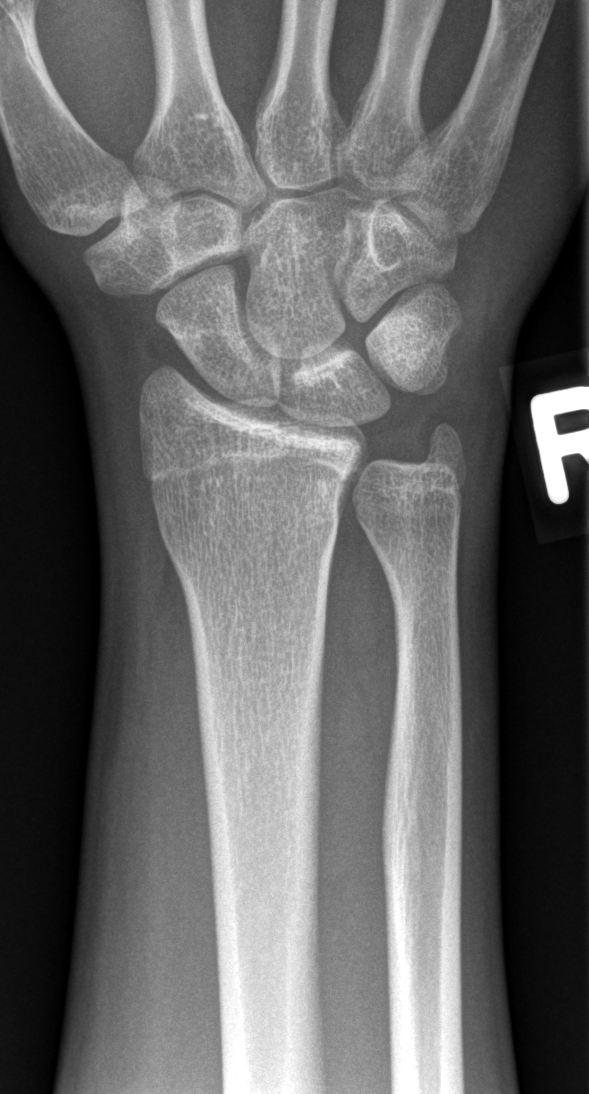

Rt wrist radiograph · PA/AP view · 16.3y M · index exam.
Fracture: none labeled